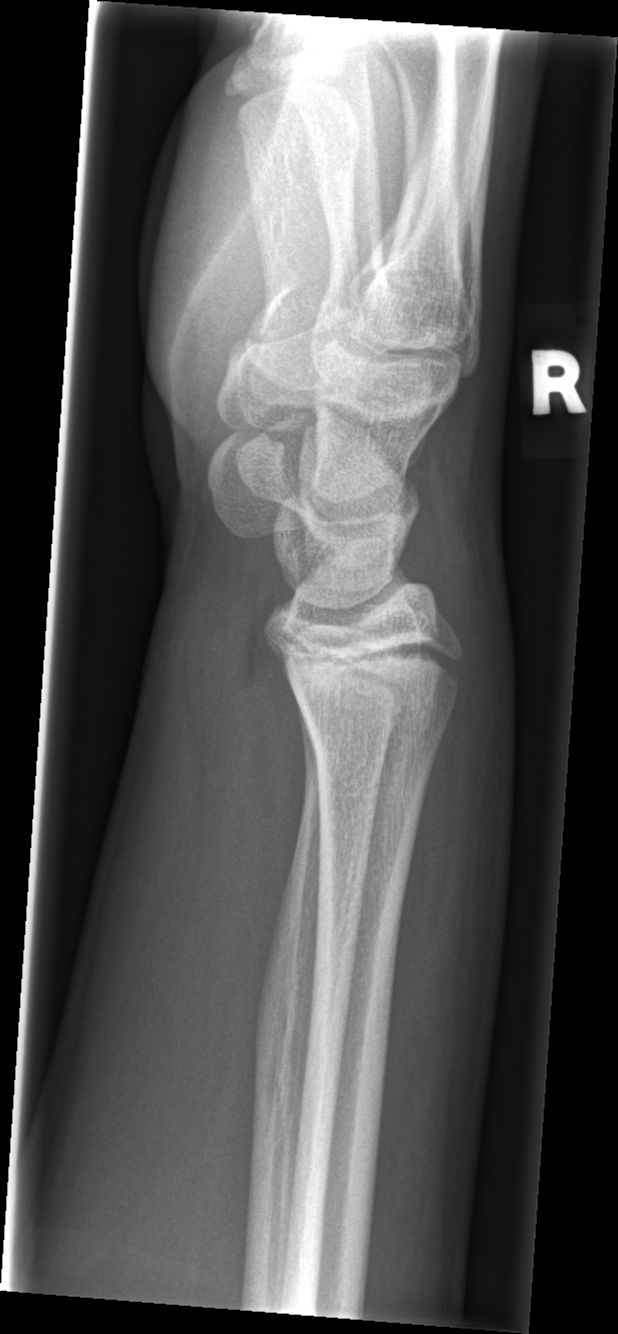 Right wrist radiograph · 15.7y M:
Findings: (bounding boxes in image-pixel xyxy) Soft-tissue finding identified at 416 556 523 915. Fx: none.